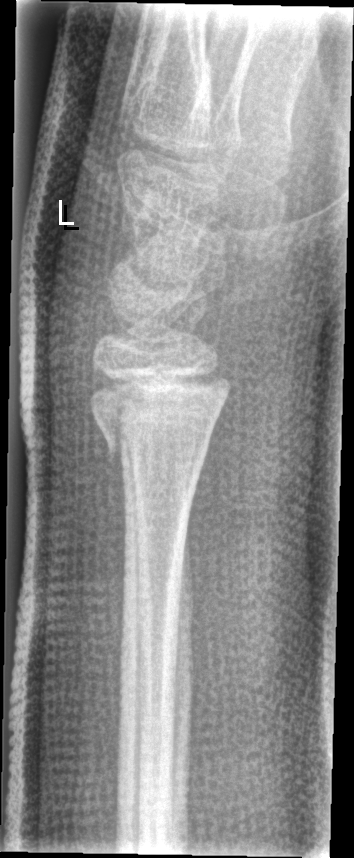 Left pediatric wrist radiograph; lat projection; age 11.2 y, boy.
• Fracture — bbox(84, 364, 234, 470).
• AO/OTA classification: 23r-E/2.1.